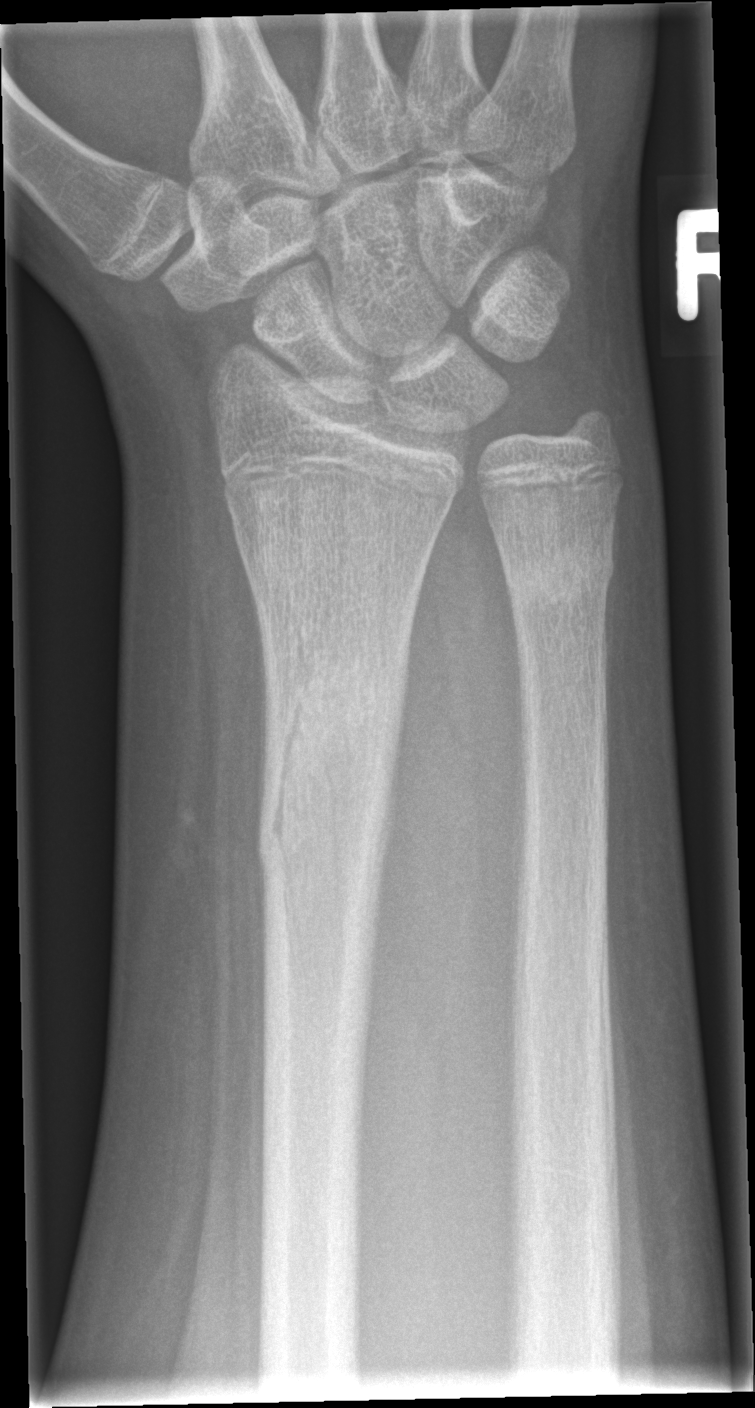

PA/AP view | Rt plain radiograph of the wrist | pediatric patient (male, age 15.6)
(boxes as x1,y1,x2,y2 (top-left / bottom-right, pixel units))
AO/OTA: 22r-D/2.1; 23u-M/2.1
Fx: 2 @ bbox(248, 640, 417, 960); bbox(494, 542, 627, 626)